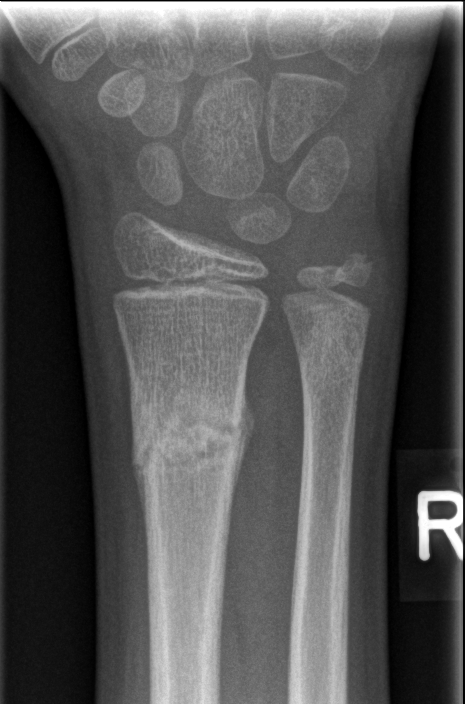 Right wrist plain film · PA view · boy, 9.9 yo
{
  "fracture": "3 @ (127, 376, 253, 498) (289, 318, 370, 386) (318, 243, 380, 299)",
  "ao": "23-M/3.1; 23u-E/7",
  "periostealreaction": "(234, 402, 256, 489); (131, 397, 145, 515)"
}